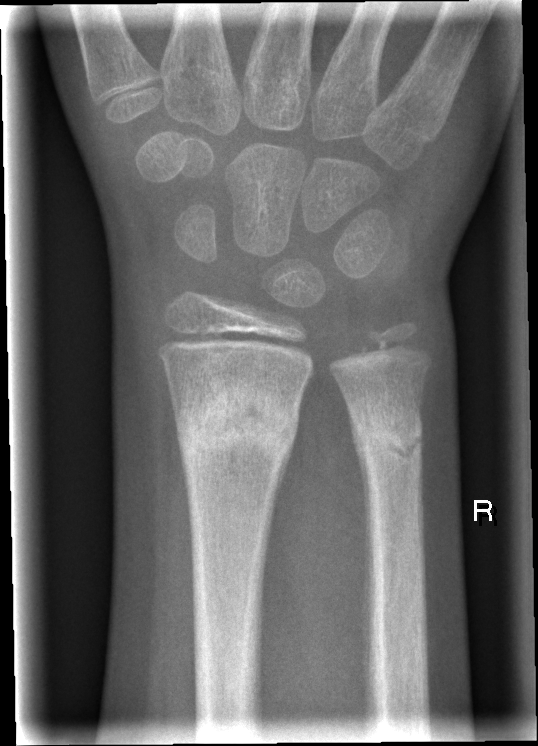
Rt wrist radiograph, PA/AP, image size 538x746
FINDINGS — Two periosteal reaction at [345, 397, 375, 682], [418, 454, 426, 606]. AO/OTA classification: 23-M/2.1. Decreased bone density (osteopenia). Two Fx at [171, 376, 303, 476] [349, 397, 425, 469].